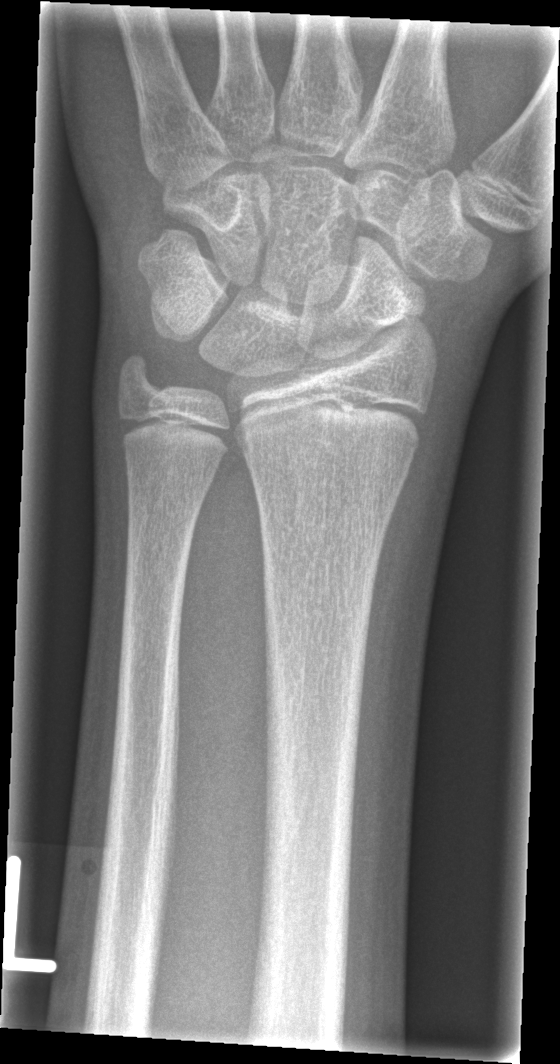

Left wrist X-ray · posteroanterior · female, 12.5 yo · findings marked uncertain by the reading radiologist · acquired on Siemens:
Q: Fracture present?
A: No fracture labeled